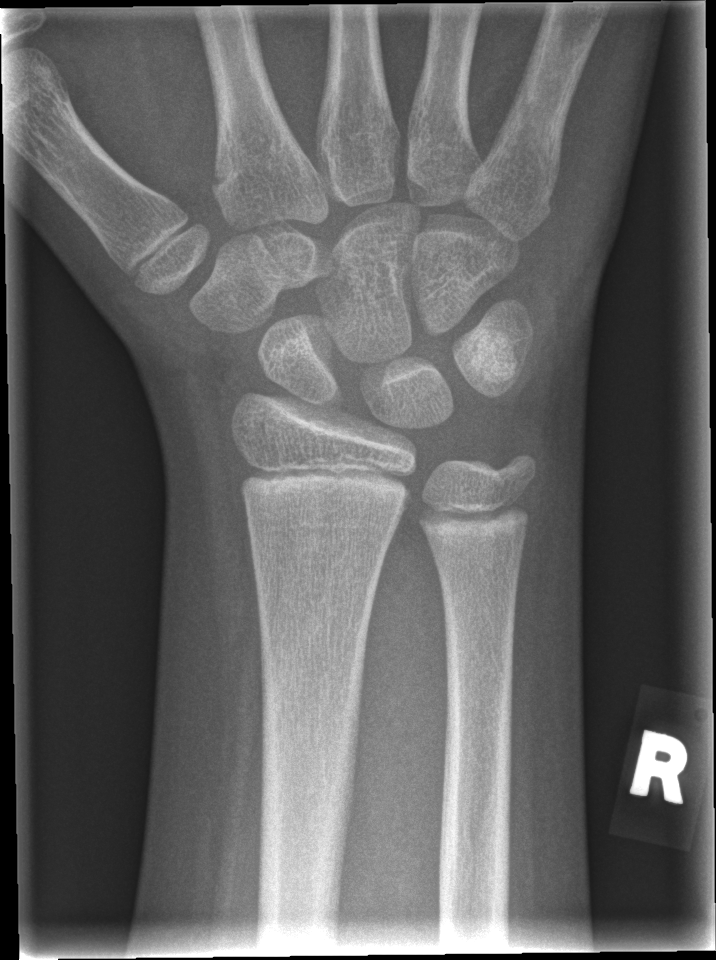

PA/AP view | R wrist radiograph | pediatric patient (male, age 10.8) | 103.1 mm image width:
Fx: none.